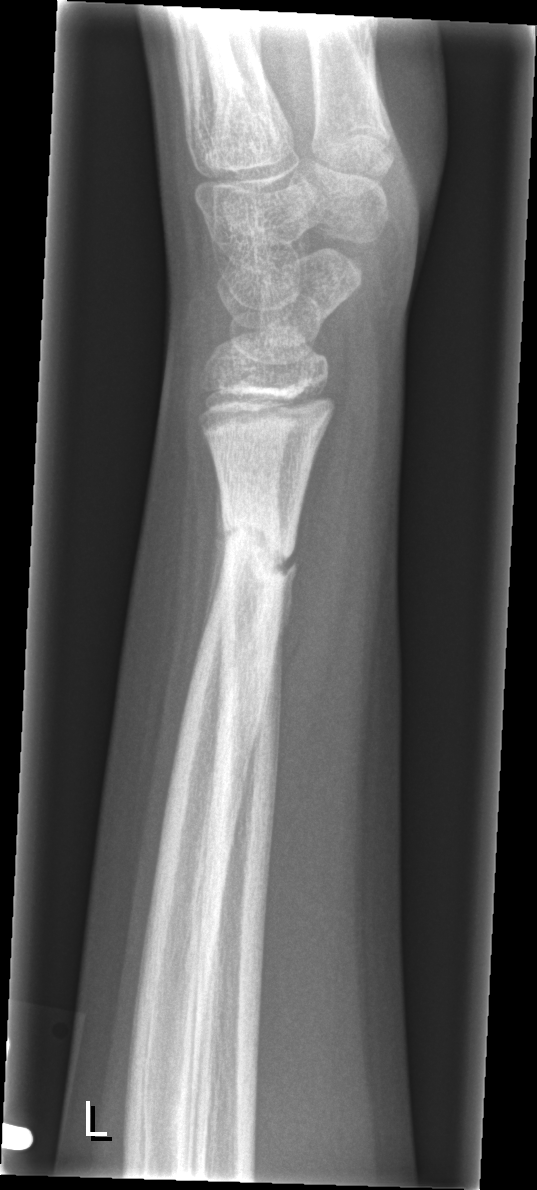 Lateral projection, left pediatric wrist radiograph, male, 11.1 yo, image width 77.3 mm:
* Fx identified at bbox(216, 499, 296, 590).
* Decreased bone density (osteopenia).
* Periosteal thickening identified at bbox(192, 457, 228, 671), bbox(273, 556, 300, 642).